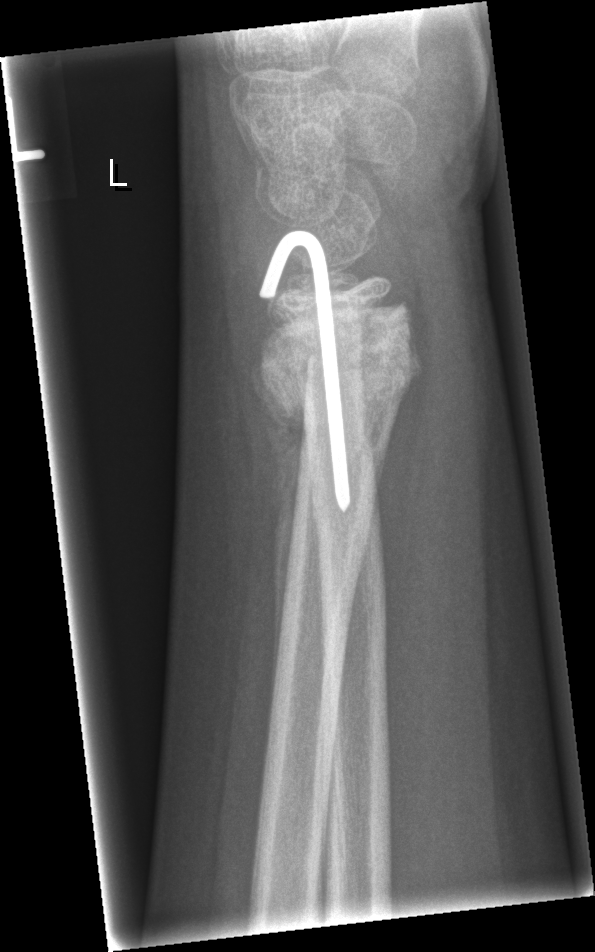 Lateral projection | L wrist X-ray | subsequent exam:
Q: What is the AO/OTA classification?
A: Fracture classified AO/OTA 23r-E/2.1; 23u-E/7
Q: Any metal present?
A: One metallic implant at <259,221>-<353,516>
Q: Locate any fractures.
A: One fracture at <251,295>-<428,470>
Q: Locate any periosteal reaction.
A: Periosteal new bone — <255,379>-<308,712>
Q: Bone density?
A: Reduced bone mineral density